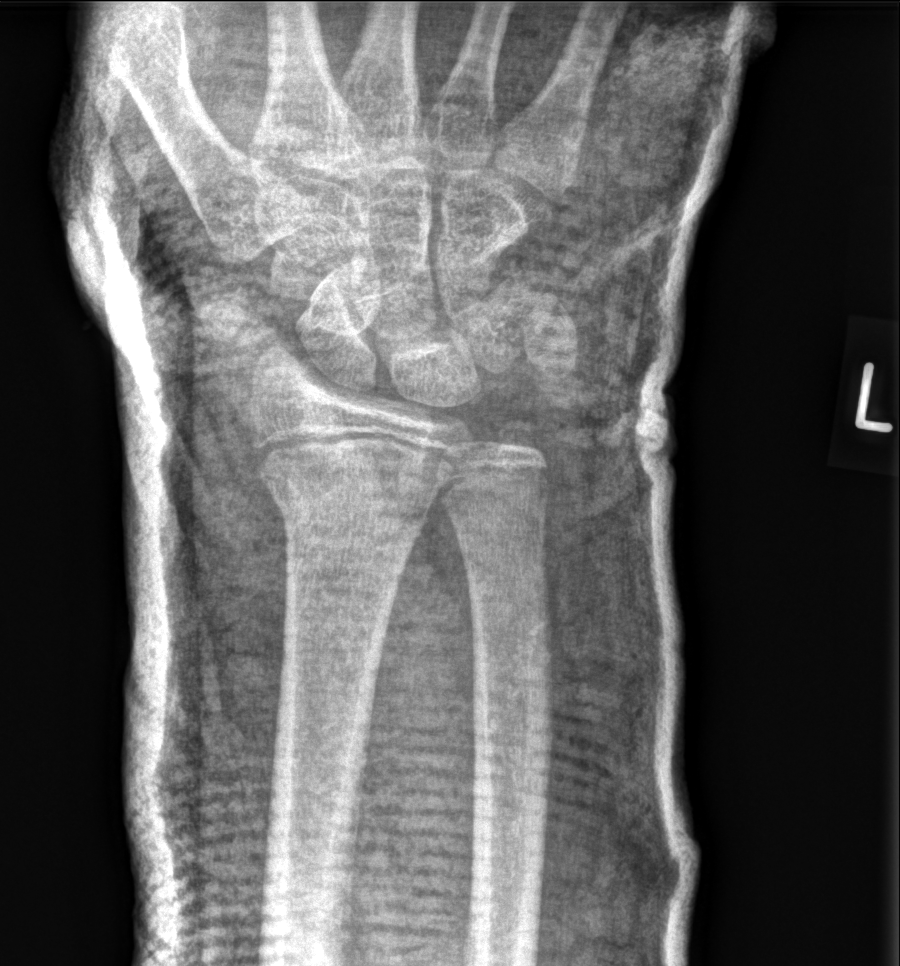

L plain radiograph of the wrist, frontal, subsequent exam, in cast, 129.6 mm image width, 900 x 966 px:
(bounding boxes in image-pixel xyxy)
bone fracture: <250,469>-<447,540>; <491,417>-<550,470>
AO code: 23r-M/3.1; 23u-E/7